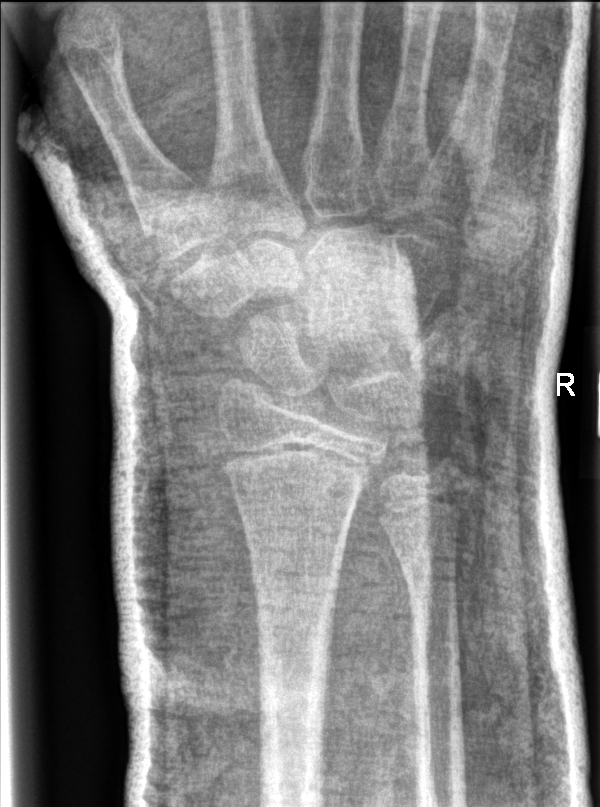

Posteroanterior view, right wrist pediatric wrist radiograph, image 86.4 mm wide
Fx: none labeled